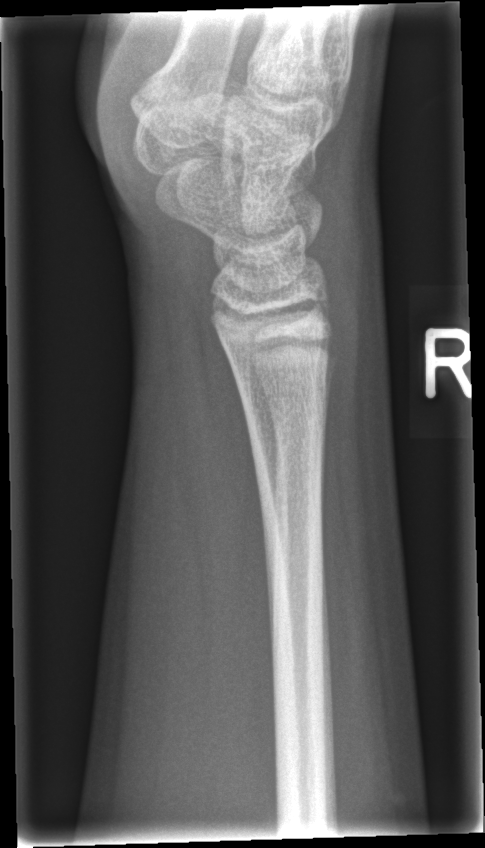
Lat projection | right wrist XR
Fx: none labeled